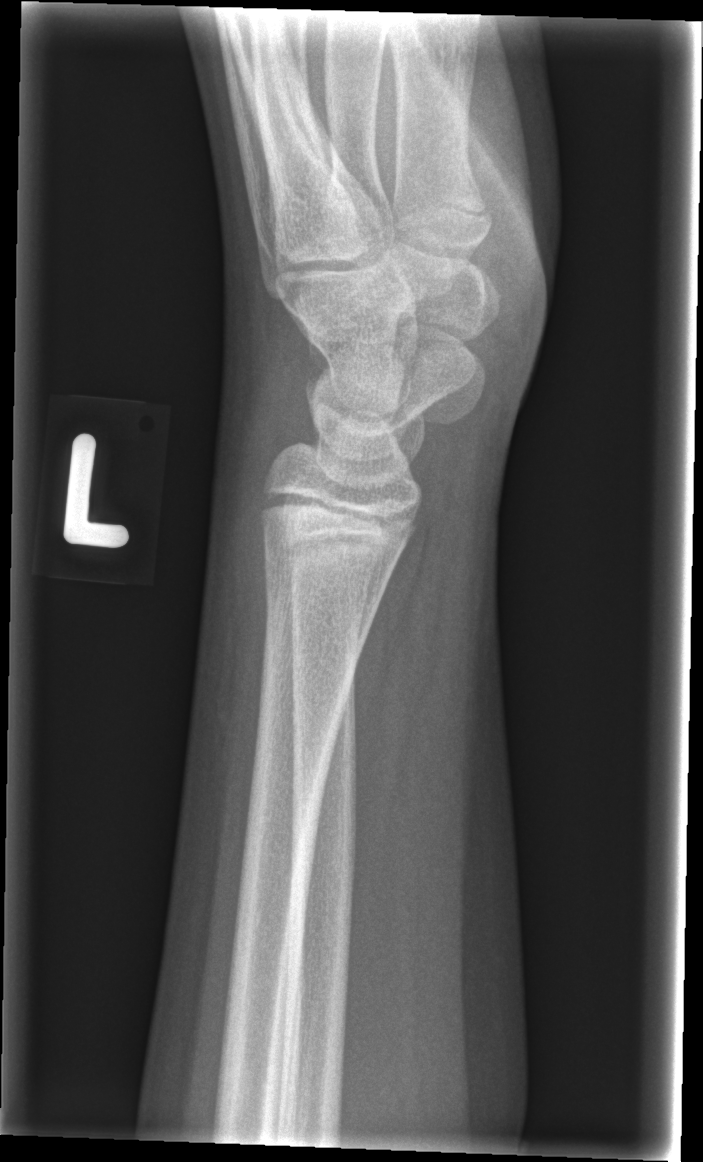 Lat projection; Lt wrist X-ray; follow-up; Siemens:
• Fx: (256, 580, 368, 718).
• AO code 23r-M/2.1.